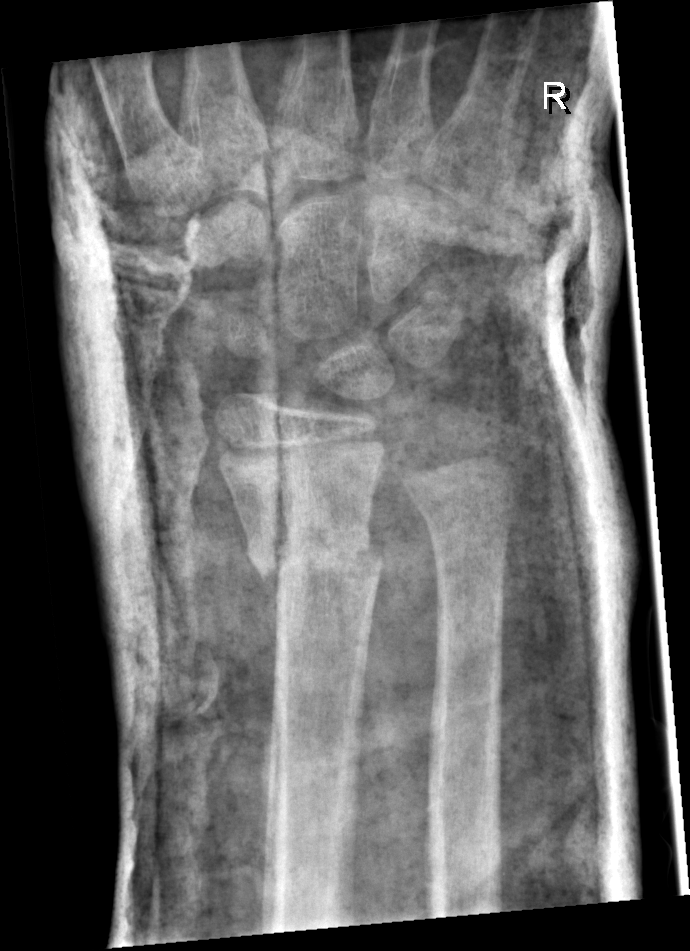

PA/AP projection, right wrist plain film, age 8.2 y, male, 99.4 mm image width, image size 690x951 —
• Pixel coordinates, top-left origin, xyxy.
• Fracture: 244 522 389 598.